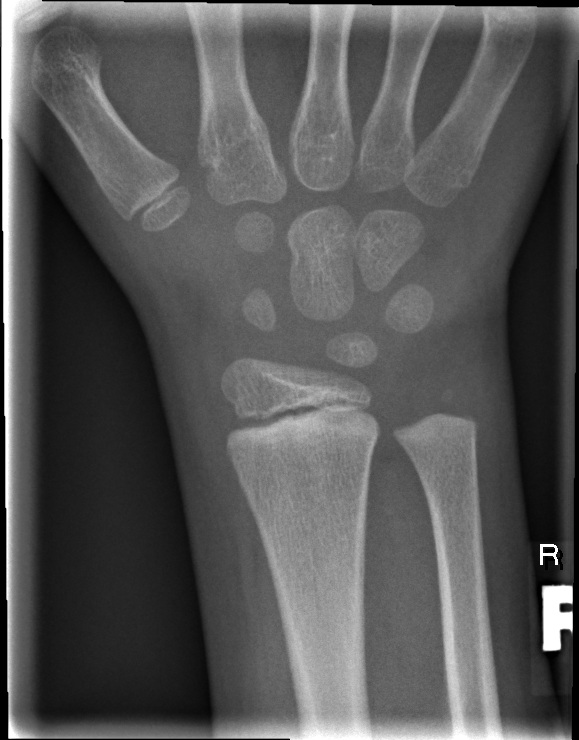

AP view; right wrist radiograph
FINDINGS: No Fx annotated.